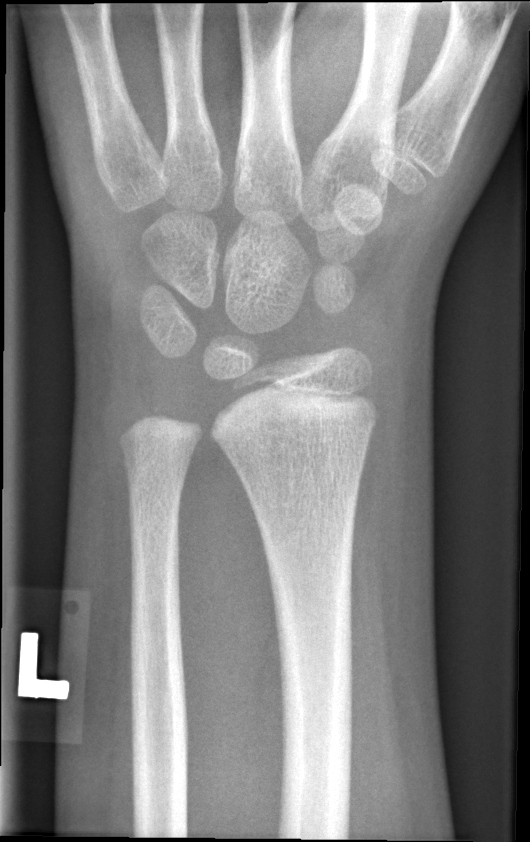 AP projection · L wrist X-ray
No Fx annotated.